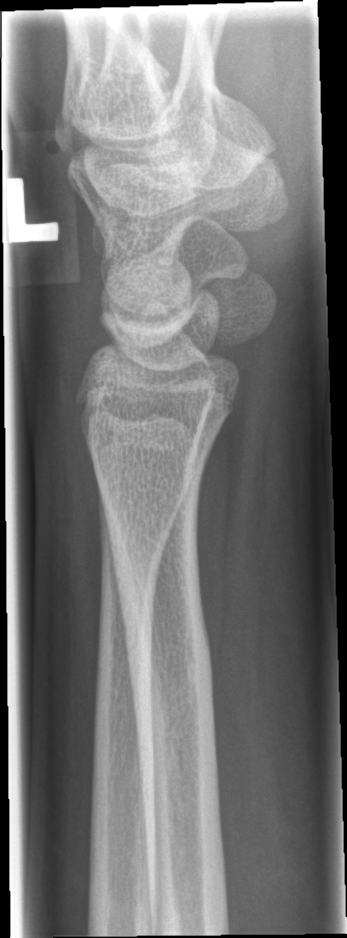

Left wrist pediatric wrist radiograph · lat projection · boy, 16.9 yo · Siemens
One fracture at [100, 517, 218, 719].